Lateral, R wrist plain film, detector: Siemens

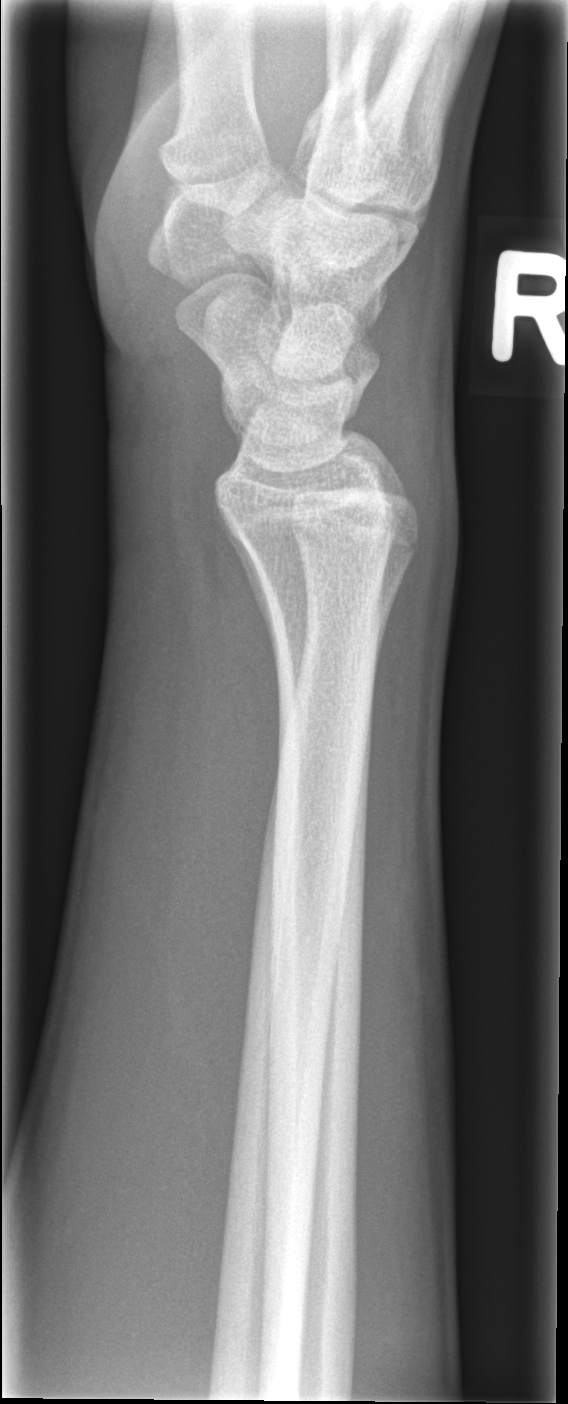
{"fracture": "none labeled"}